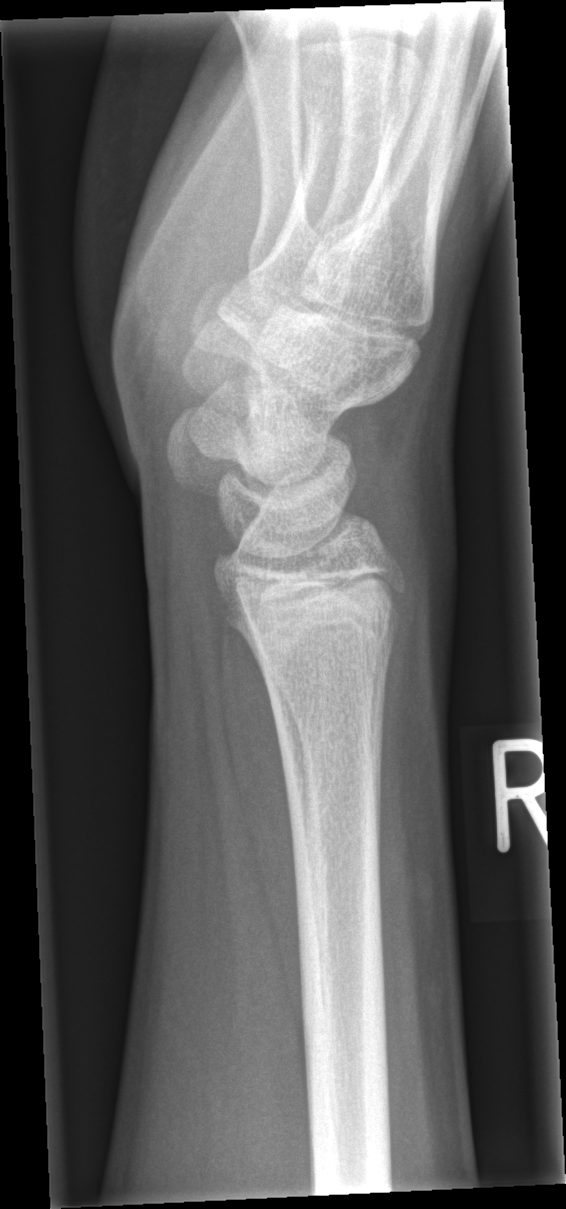

Lateral view | Rt wrist X-ray | 566 by 1209 pixels:
bone fracture: none labeled